Lat projection; L wrist radiograph; cast present; 718 x 1556 px:

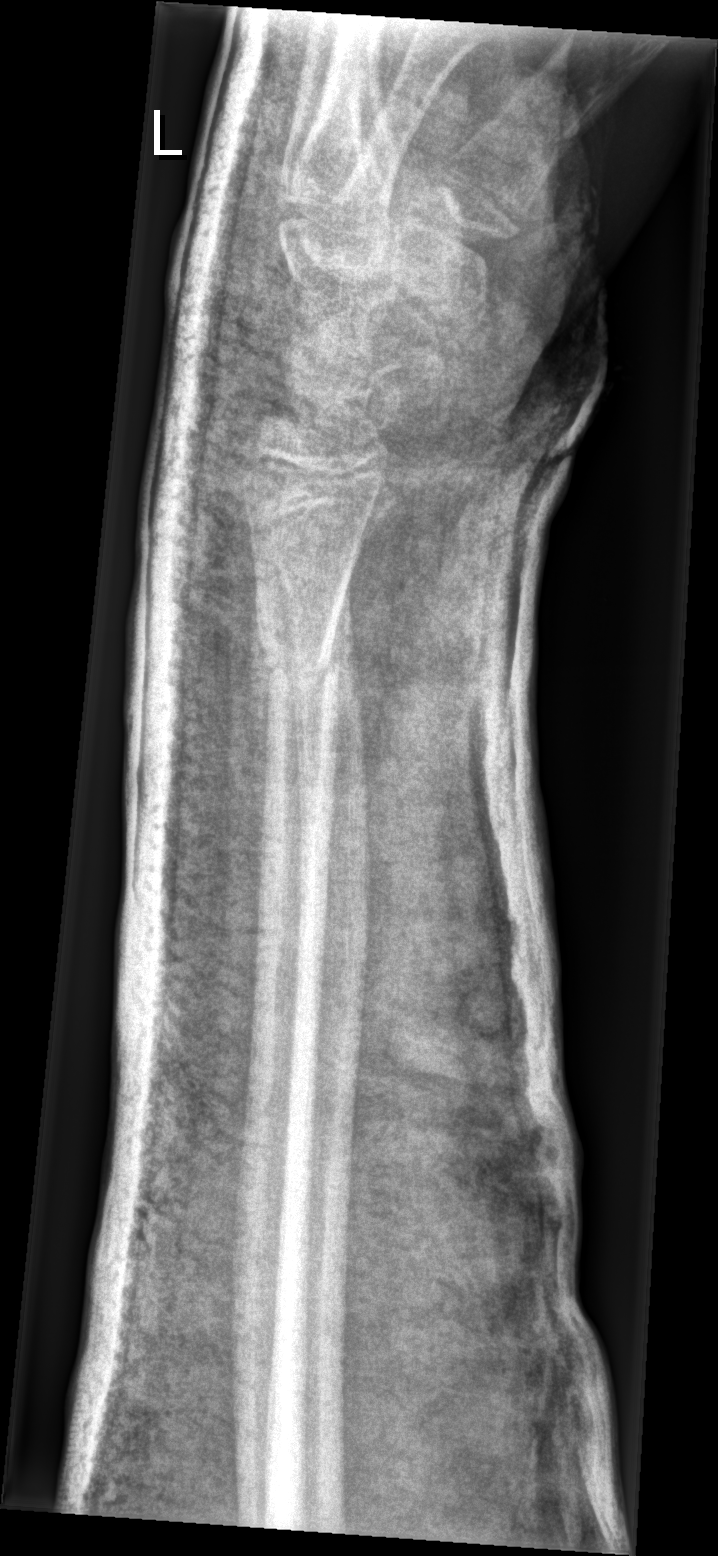 (pixel coordinates, top-left origin, xyxy)
Bone fracture: bbox(250, 599, 346, 713)